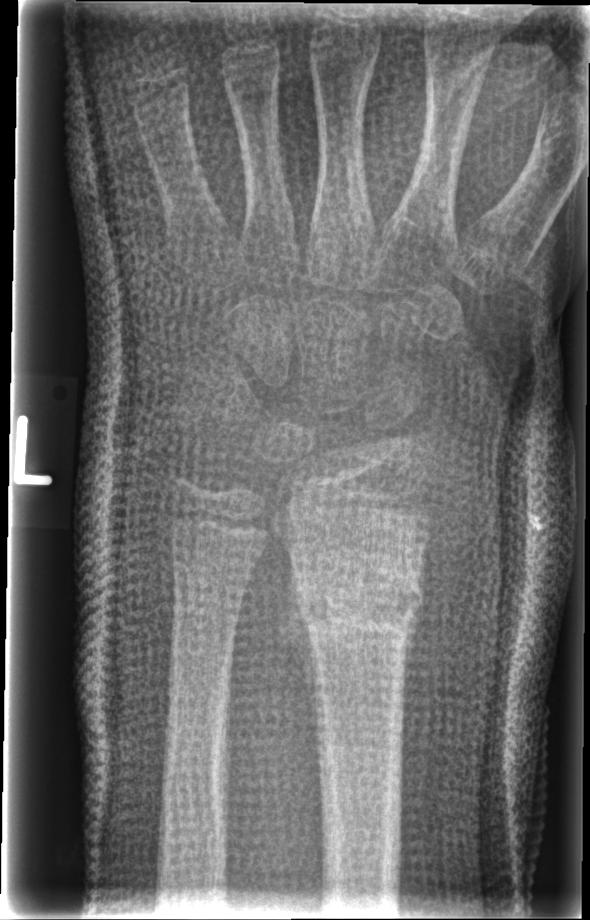 PA/AP projection, Lt plain radiograph of the wrist, follow-up study, cast present —
AO code = 23r-M/2.1
periosteal reaction = <279,559>-<319,768>
bone fracture = 1 @ <289,551>-<432,640>